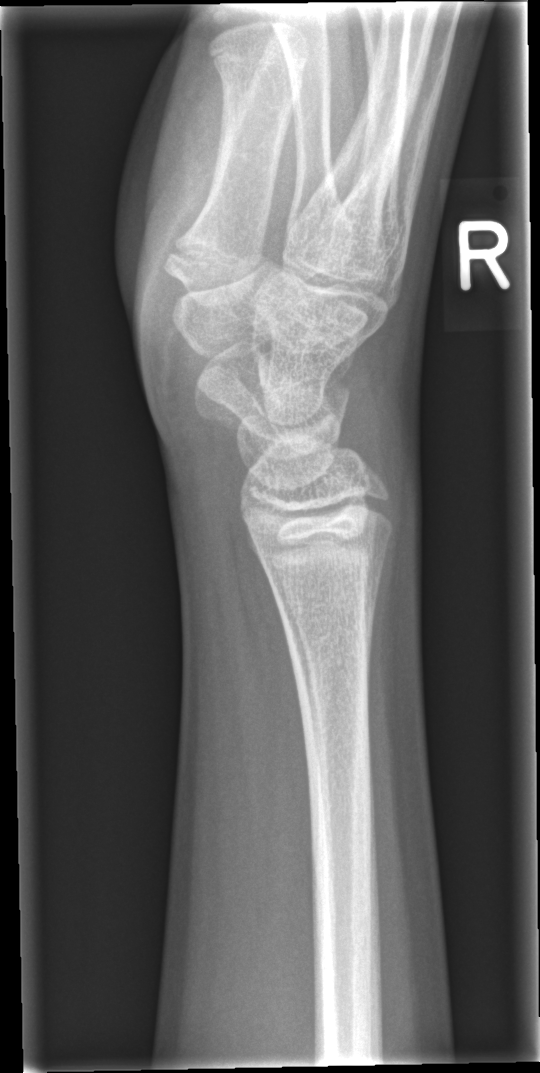 Rt wrist X-ray; lat; findings marked uncertain by the reading radiologist:
No fracture bounding box.